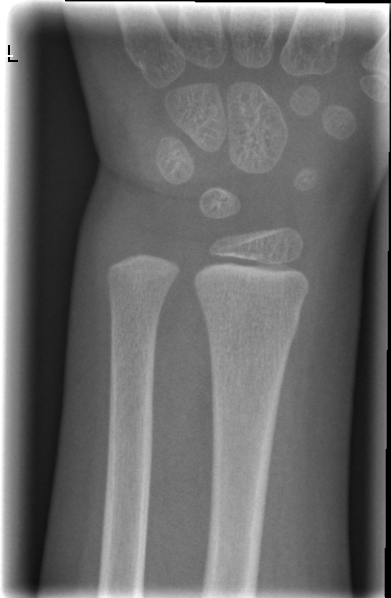 PA/AP; L wrist plain film:
ao: 23r-M/2.1
fracture: 1 @ [x1=198, y1=293, x2=302, y2=345]